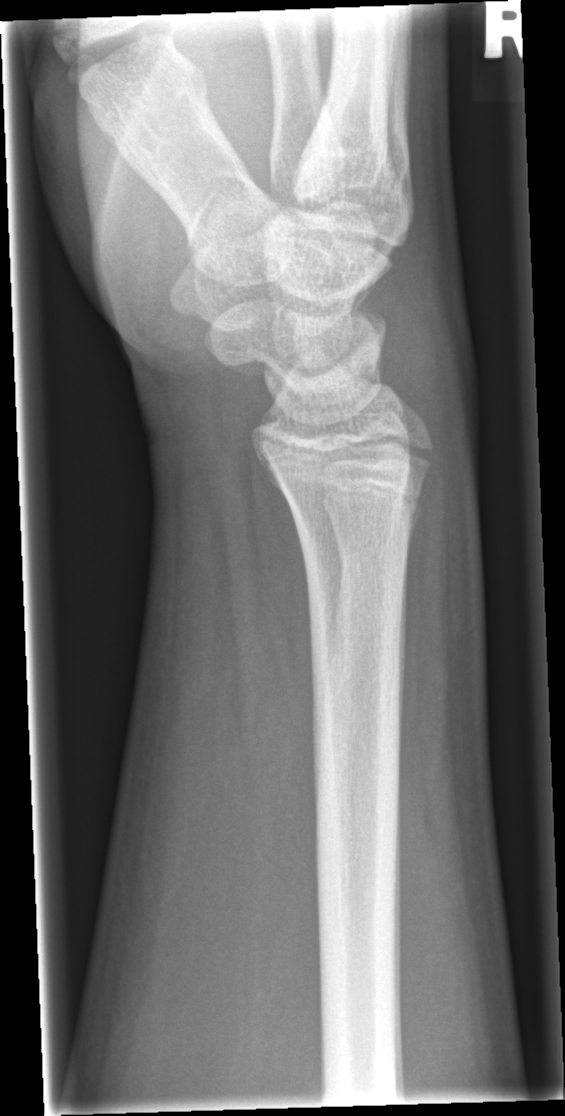 Rt wrist plain film; lat; pediatric patient (male, age 13.5):
  fracture: none labeled